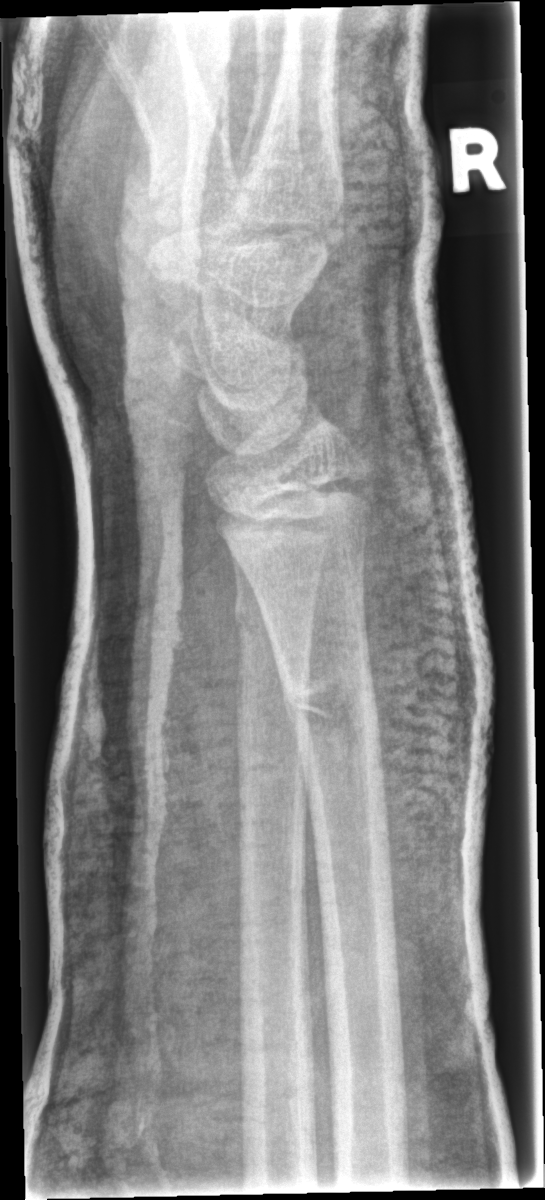

Lateral · right wrist plain radiograph of the wrist · 545x1200
{"ao": "23-M/2.1", "fracture": "2 @ (left=277, top=662, right=384, bottom=745); (left=231, top=588, right=320, bottom=649)"}